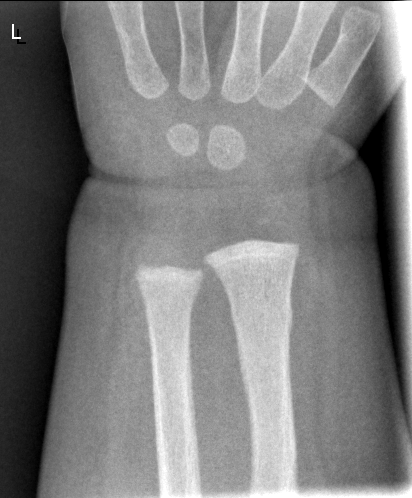 Lt pediatric wrist radiograph, frontal, age 0.7 y, girl, presentation radiograph:
{
  "ao": "23r-M/2.1",
  "fracture": "(228, 297, 294, 334)"
}